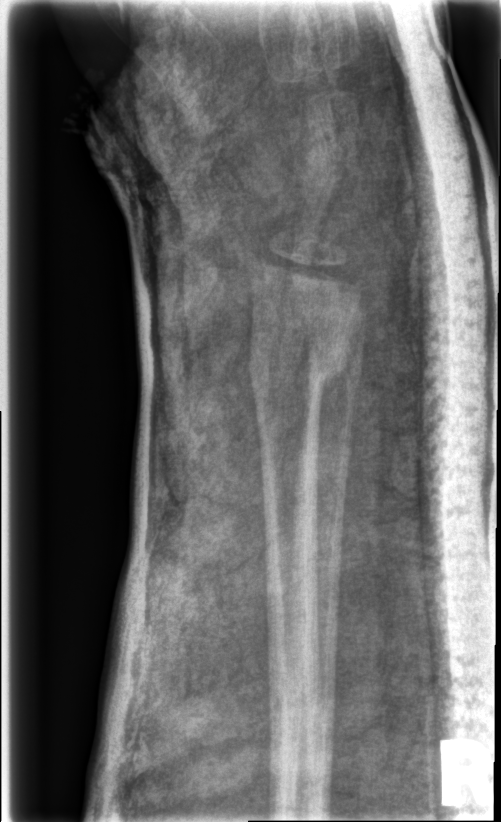

Lat projection · Rt pediatric wrist radiograph · male, 5.2 yo · acquired on Siemens:
  # pixel coordinates, top-left origin, xyxy
  ao: 23-M/2.1
  fracture: 1 @ bbox(242, 322, 354, 409)